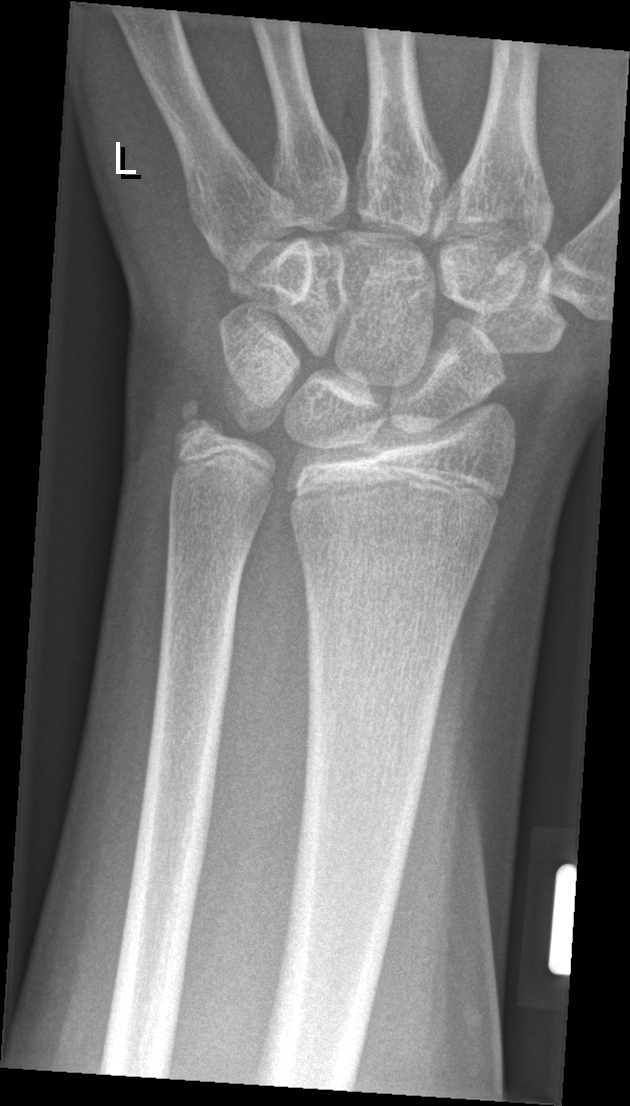

Lt wrist XR, AP, female, 12.5 yo, acquired on Siemens
FINDINGS: (boxes as x1,y1,x2,y2 (top-left / bottom-right, pixel units)) Fx — 170 387 232 453.